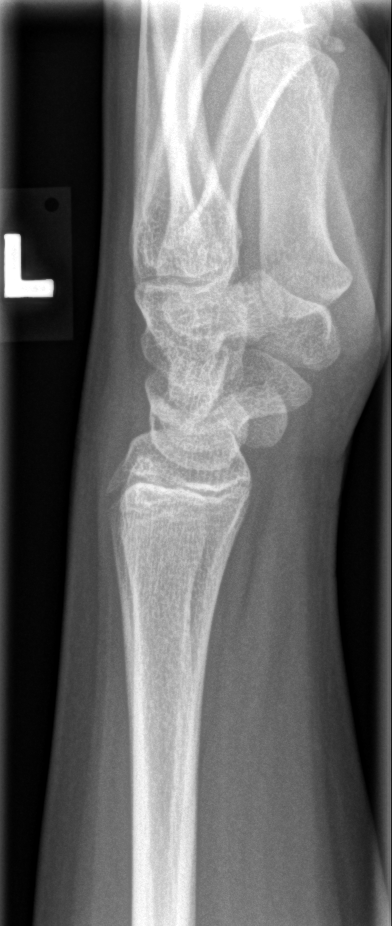
L wrist plain film; lateral view; female, 13 yo; Siemens
Fracture: none labeled.